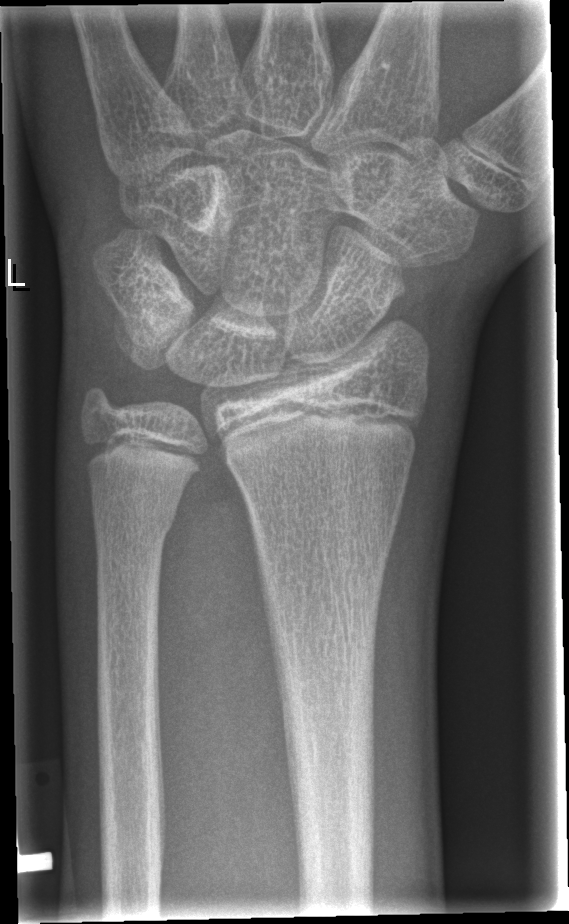 PA/AP projection · left wrist pediatric wrist radiograph · image 81.9 mm wide
Q: Fracture present?
A: Fx: bbox(87, 486, 184, 558)
Q: AO code?
A: AO code 23u-M/2.1